R wrist XR | PA/AP view | 9.8-year-old boy | 621x1028

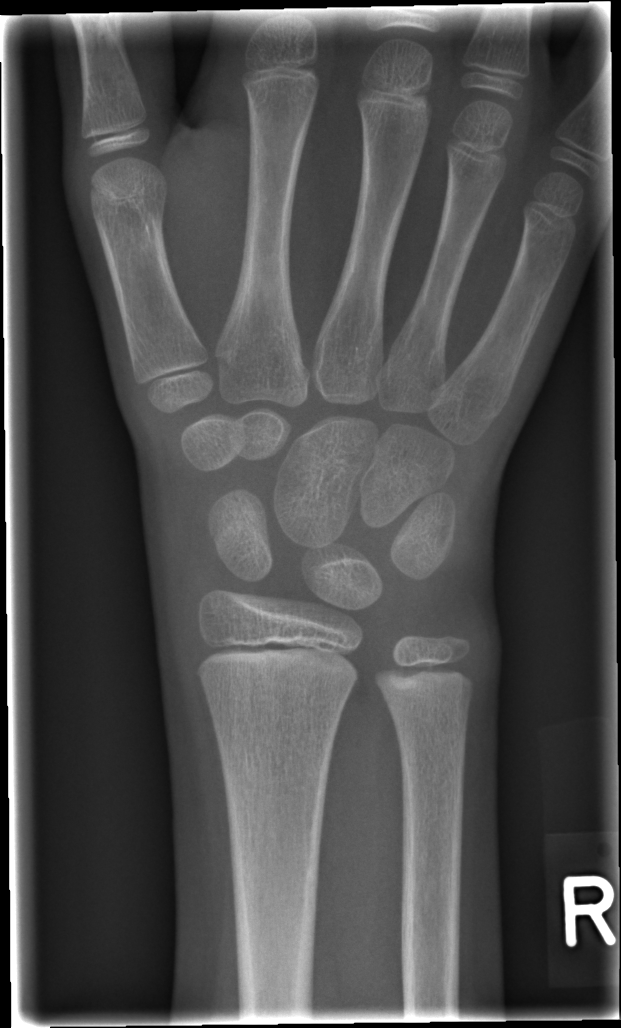
  fracture: none labeled